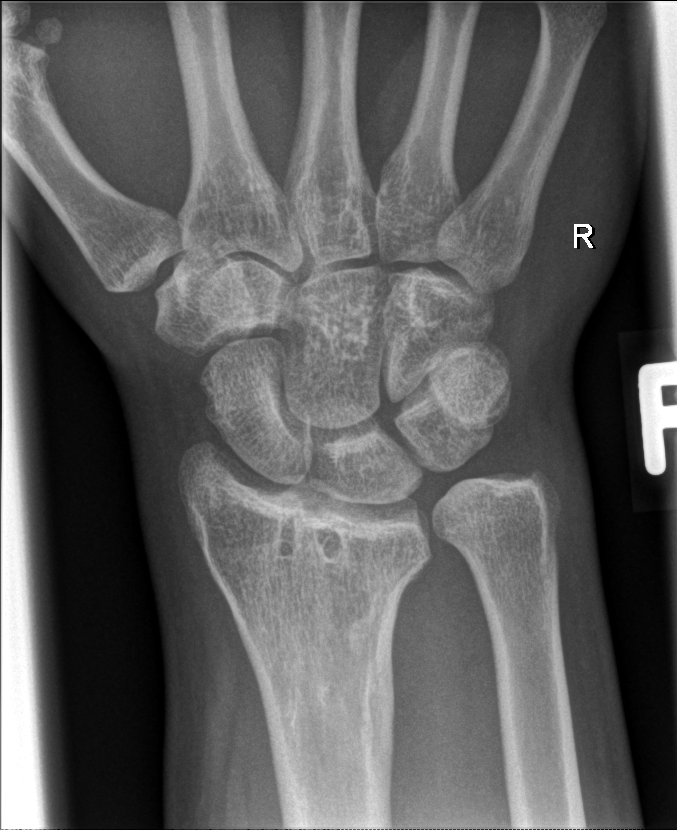
AP; right wrist plain film; follow-up —
* Bone variant: (265, 474, 364, 584); (475, 439, 568, 535).
* Fracture identified at (262, 625, 403, 806).